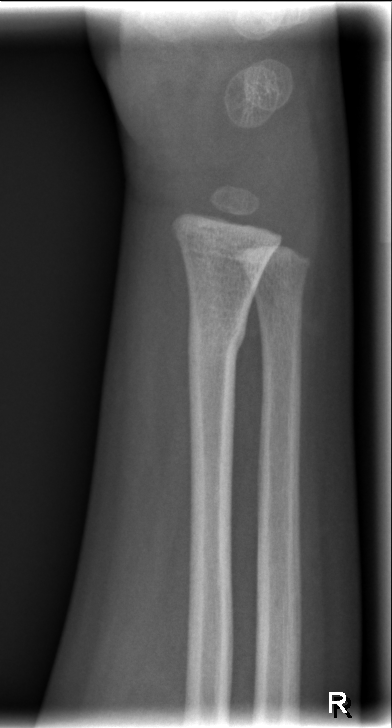

Rt wrist plain film | obl projection
(boxes as x1,y1,x2,y2 (top-left / bottom-right, pixel units))
Q: Is there a fracture?
A: One fracture at [183, 308, 248, 366]
Q: What is the AO/OTA classification?
A: AO code 23r-M/2.1